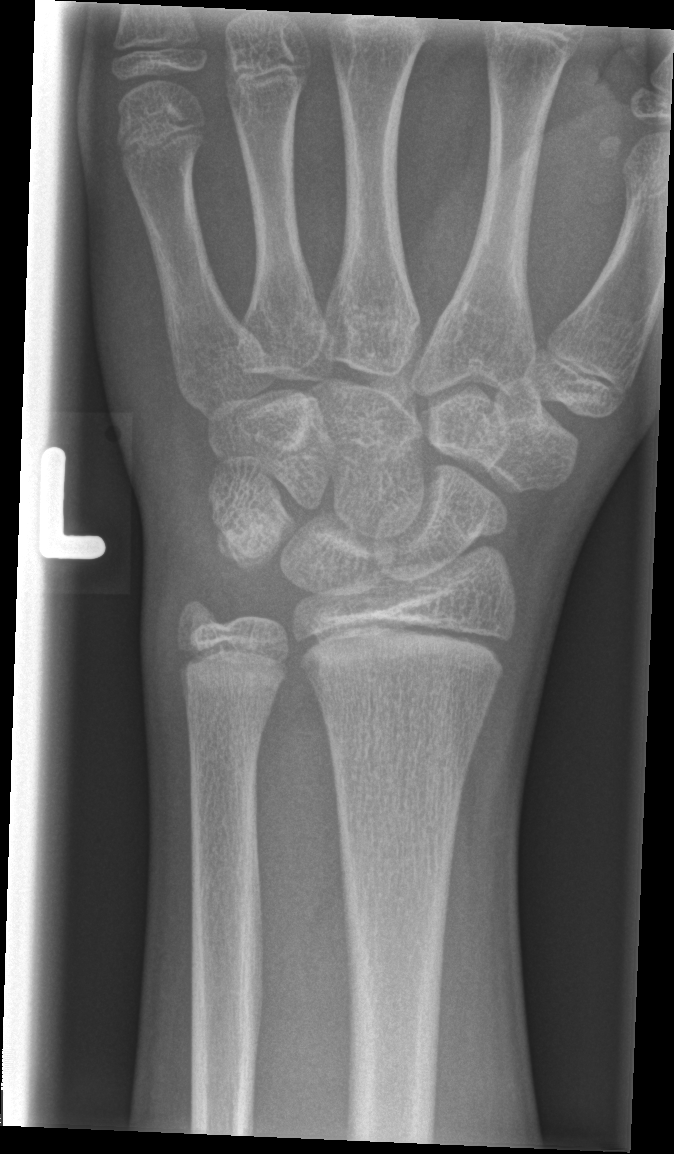
Left wrist plain film, PA view, boy, 13.2 yo, presentation radiograph:
Q: Any fracture seen?
A: No fracture labeled